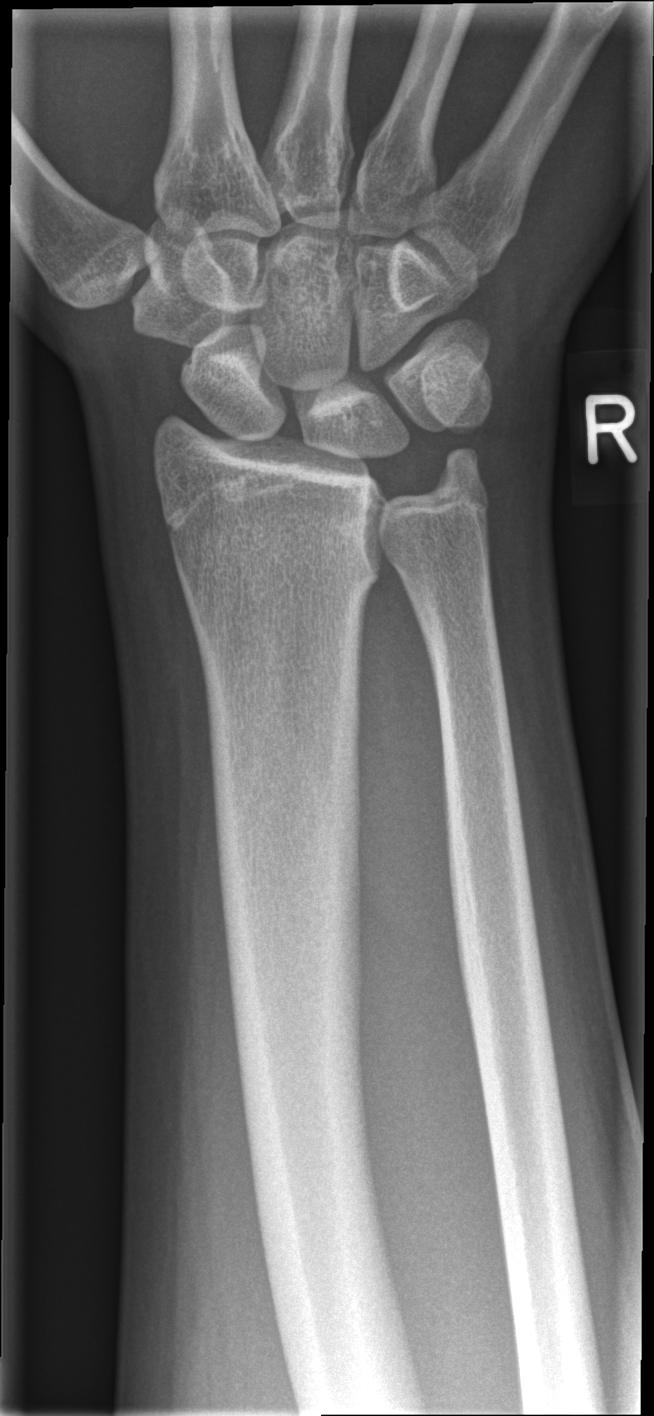

Frontal view · Rt plain radiograph of the wrist · image width 94.2 mm · image size 654x1416:
Findings: No fracture bounding box.